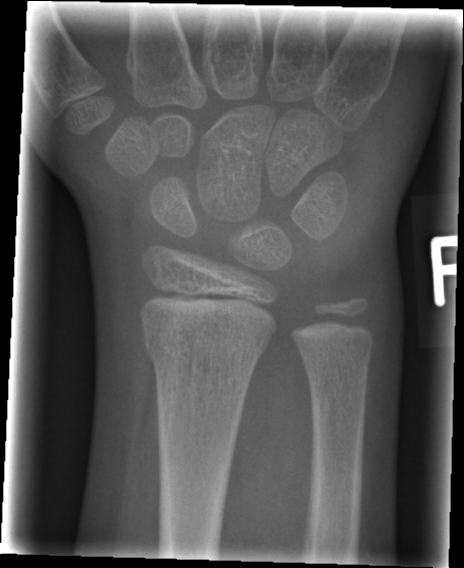

Rt wrist X-ray · PA projection · 7.9-year-old female · presentation radiograph.
Bounding boxes in image-pixel xyxy. Bone fracture identified at 138,319,273,371. Fracture classified AO/OTA 23r-M/2.1.